R wrist XR | lat projection | pediatric patient (girl, age 12) | follow-up study — 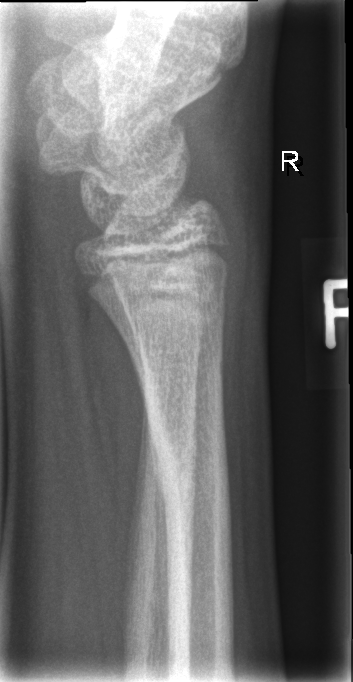 - Pixel coordinates, top-left origin, xyxy.
- One fracture at <140,405>-<233,518>.